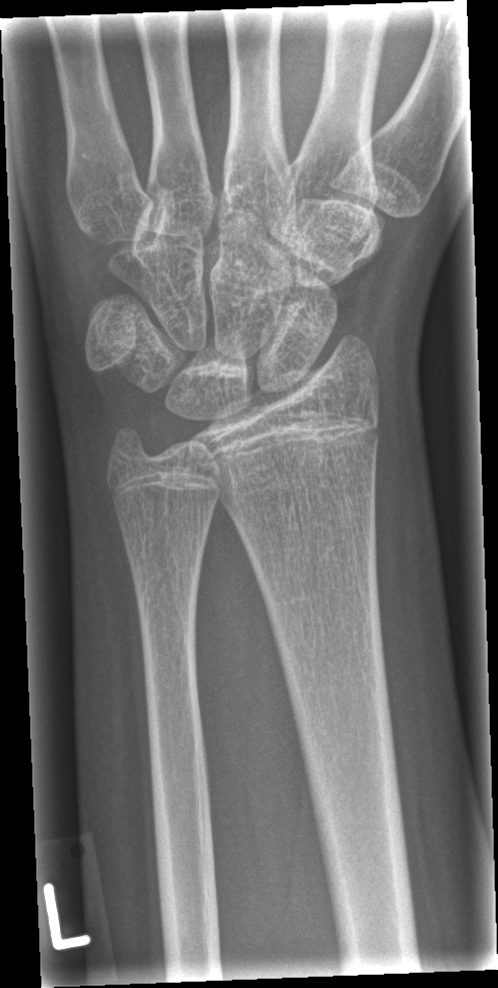
Left wrist XR; AP projection:
Findings: AO code 23r-M/2.1. Fracture present but not clearly seen in this view.